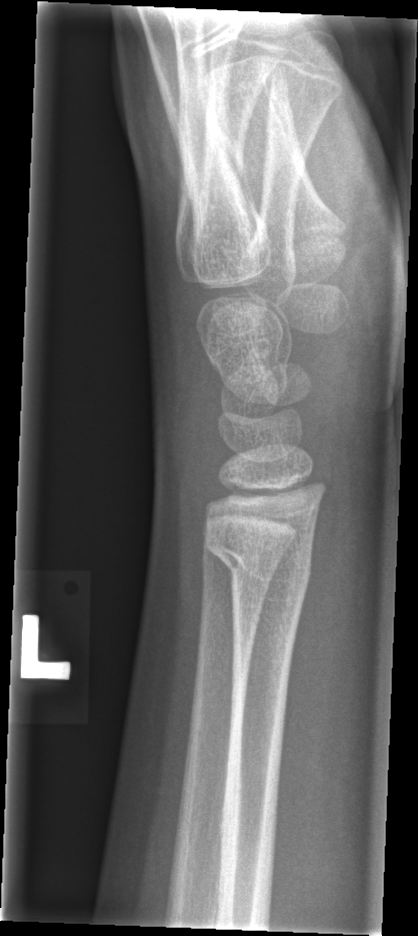

Lateral projection, left wrist X-ray, age 6.2 y, female, index exam, 60.2 mm image width:
(pixel coordinates, top-left origin, xyxy)
Q: Any fracture seen?
A: Fracture — (left=203, top=525, right=317, bottom=592)
Q: What is the AO/OTA classification?
A: Fracture classified AO/OTA 23r-M/2.1